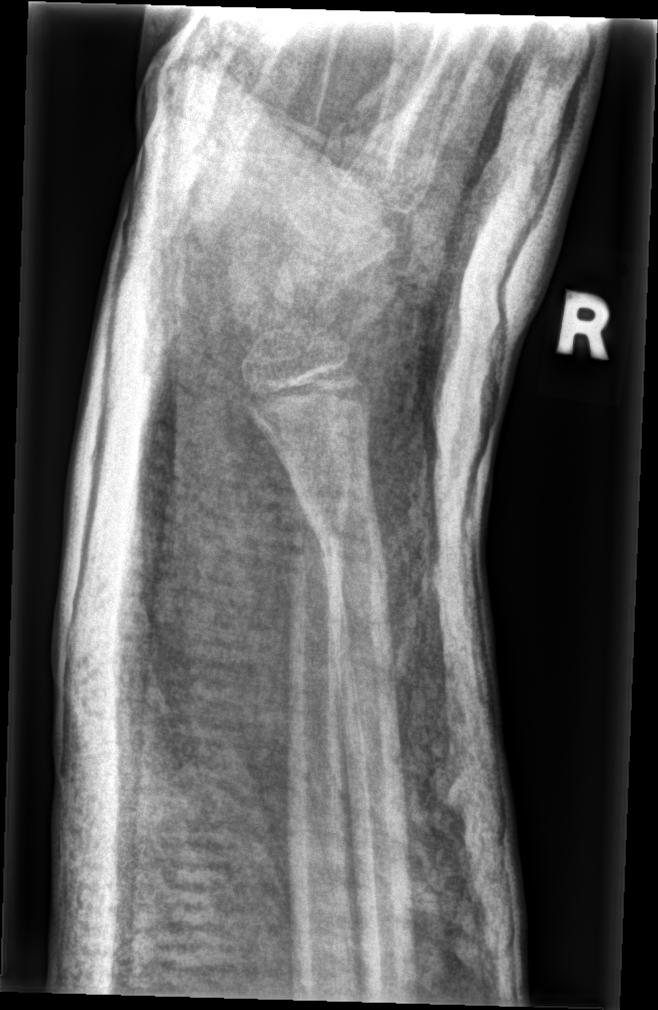
Lat projection; Rt wrist plain film; 10.5-year-old female; subsequent exam; image 94.8 mm wide —
- One fracture at 298,500,384,571.